Rt plain radiograph of the wrist, PA projection, 10.8y M:
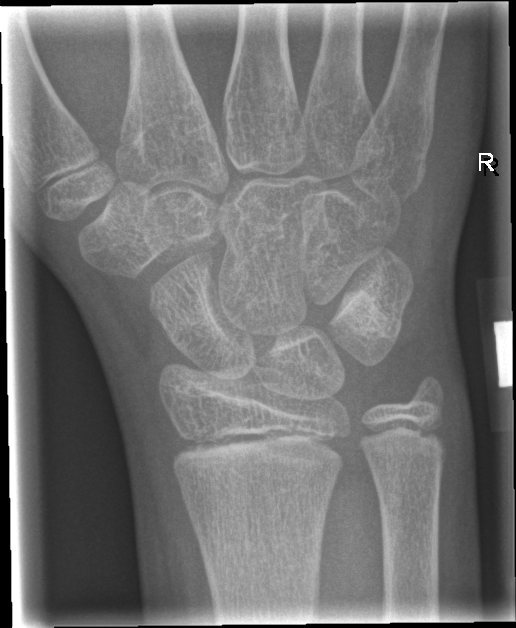
No Fx annotated.